Lat projection · right wrist plain radiograph of the wrist · 10.7y F: 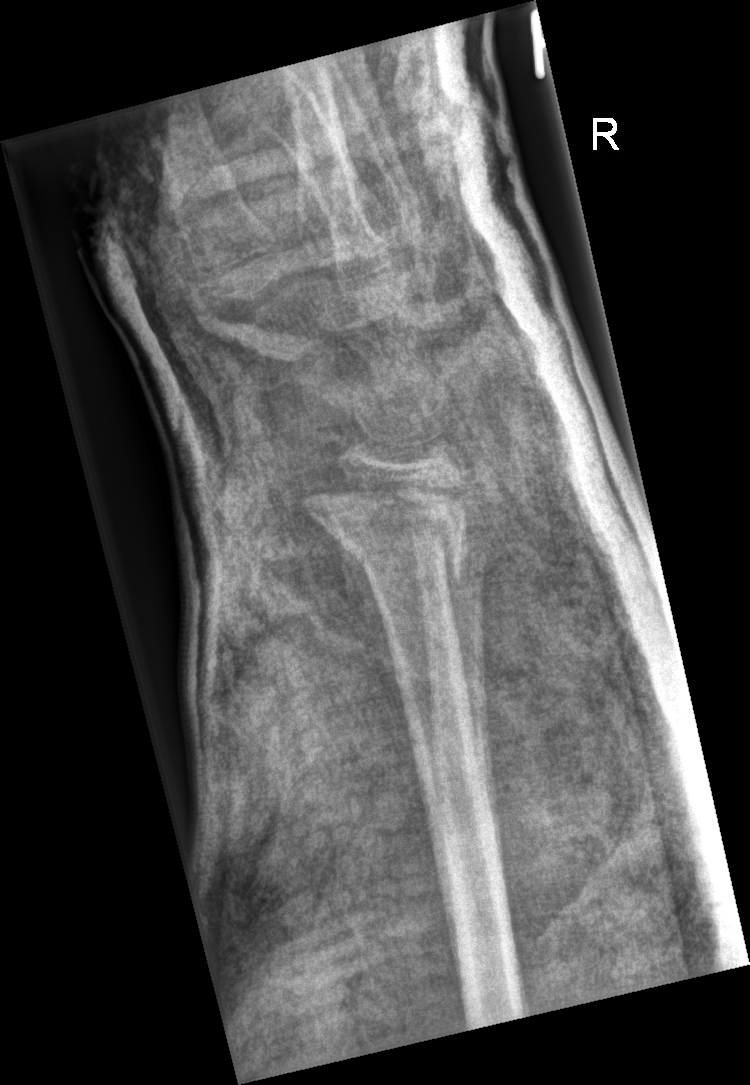 (coordinates are [x1, y1, x2, y2] in image pixels)
Q: Any fracture seen?
A: Fx — 298 468 470 582